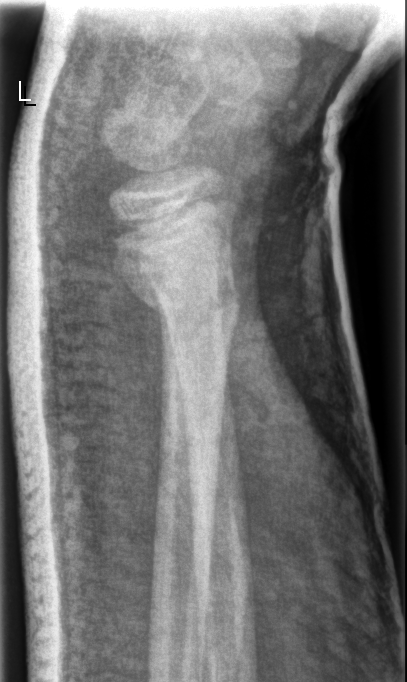 Lat view | Lt pediatric wrist radiograph | 407x682 —
Pixel coordinates, top-left origin, xyxy.
Fracture classified AO/OTA 23r-M/3.1; 23u-M/2.1.
Bone fracture — 135 266 242 332.